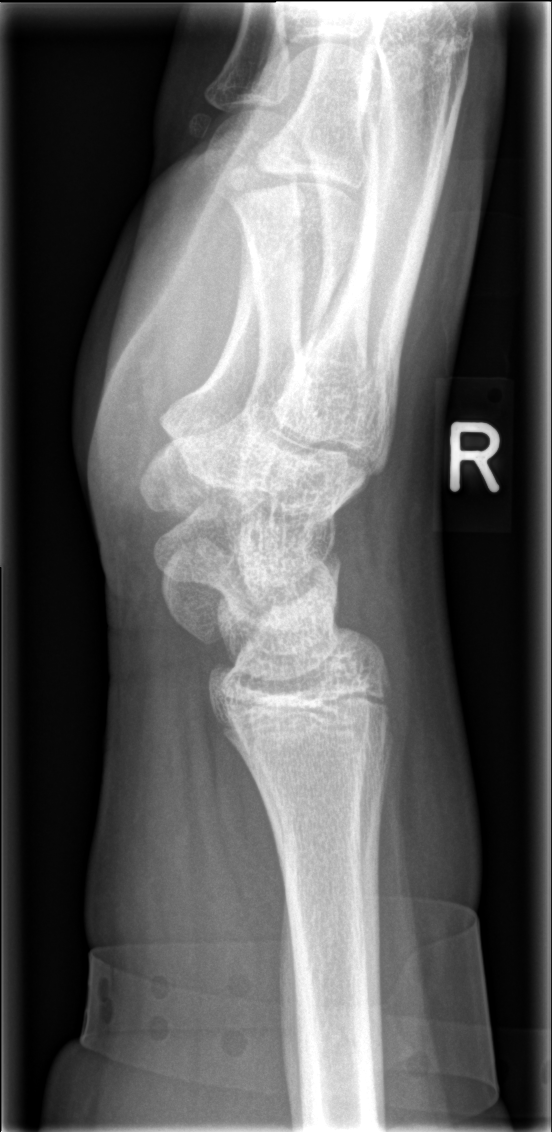

Lat projection · right wrist radiograph · pediatric patient (male, age 15.2):
* Fracture: none labeled.